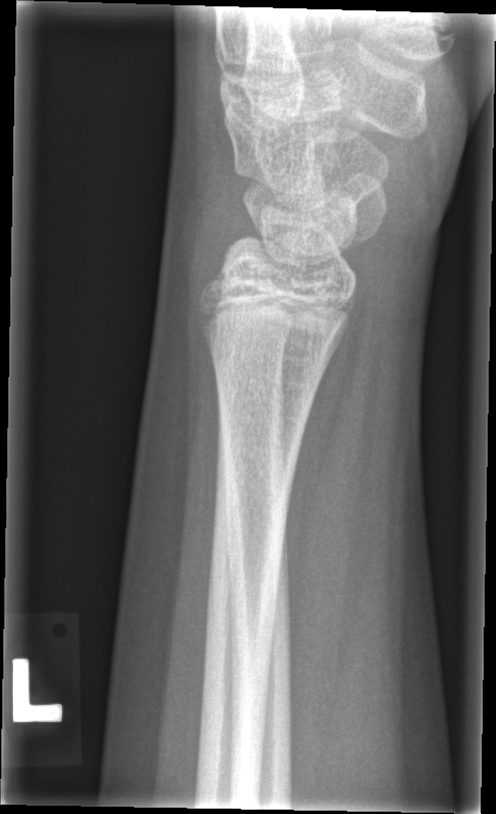 Left wrist pediatric wrist radiograph · lat projection · girl, 13.3 yo:
* No fracture annotation.